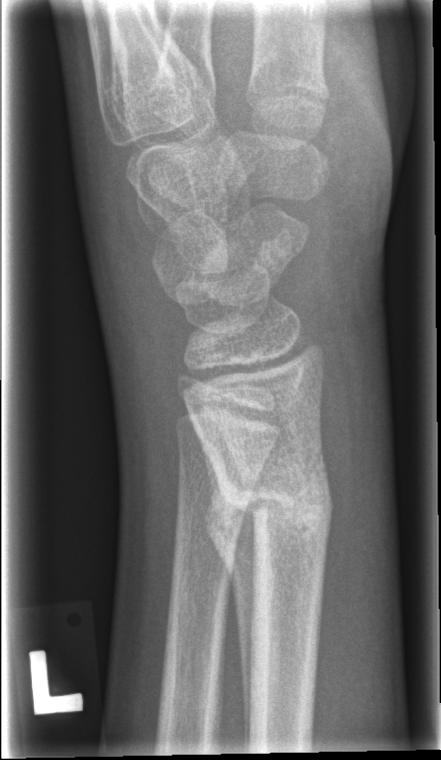
Left wrist radiograph, lat, follow-up, image 63.5 mm wide:
One Fx at (left=212, top=466, right=337, bottom=544). Periosteal reaction — (left=204, top=434, right=257, bottom=753).